R wrist X-ray · PA/AP view · age 6.7 y, female: 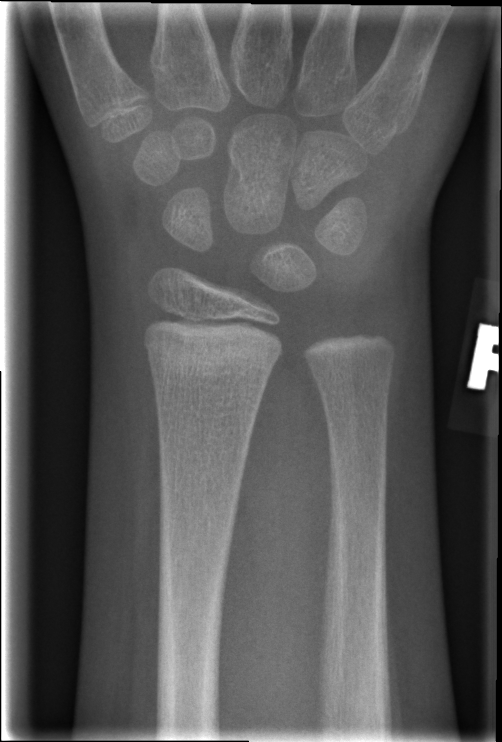 No fracture labeled.